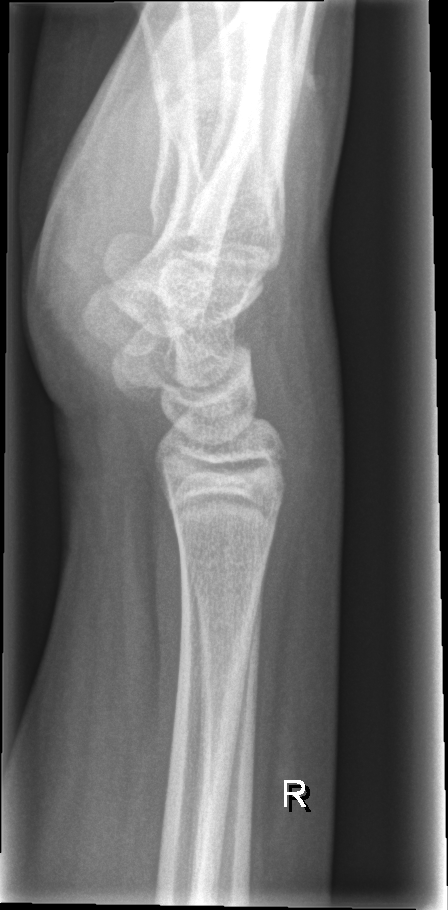

Lat view · right wrist plain film · Siemens.
bone fracture = none labeled